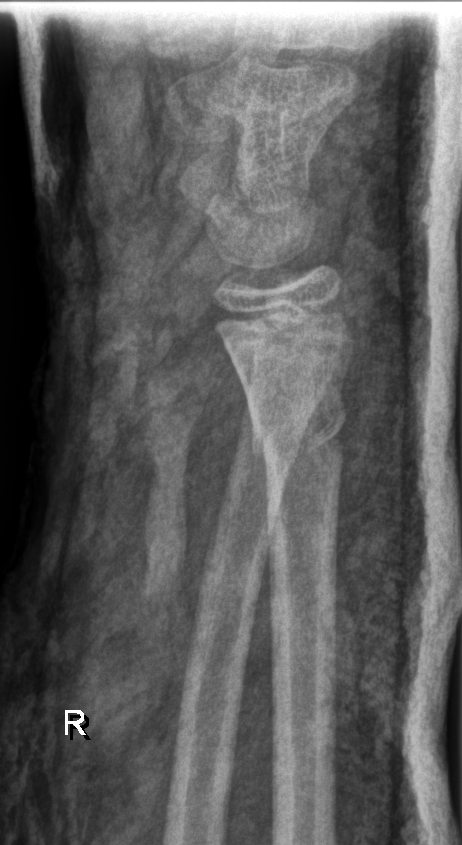

Right wrist plain radiograph of the wrist · lat projection · in cast · Siemens · 66.5 mm image width:
Coordinates are [x1, y1, x2, y2] in image pixels.
Fracture classified AO/OTA 23r-M/3.1; 23u-E/7.
Fx identified at (235, 383, 355, 464).